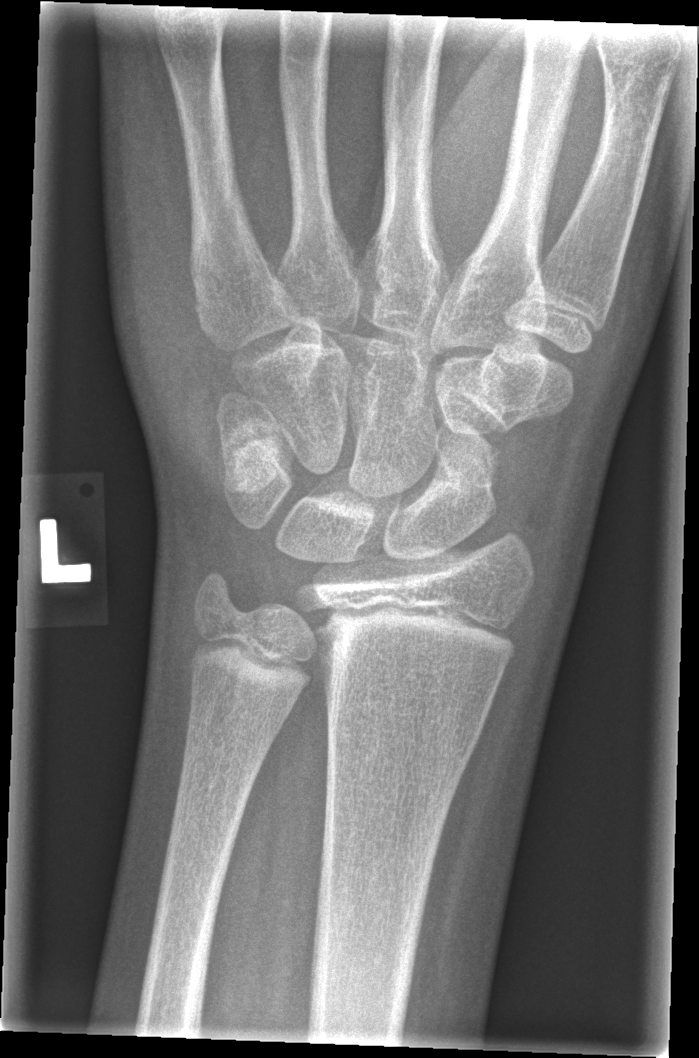 Lt wrist radiograph | obl projection | age 12.8 y, male
Findings: No Fx annotated.